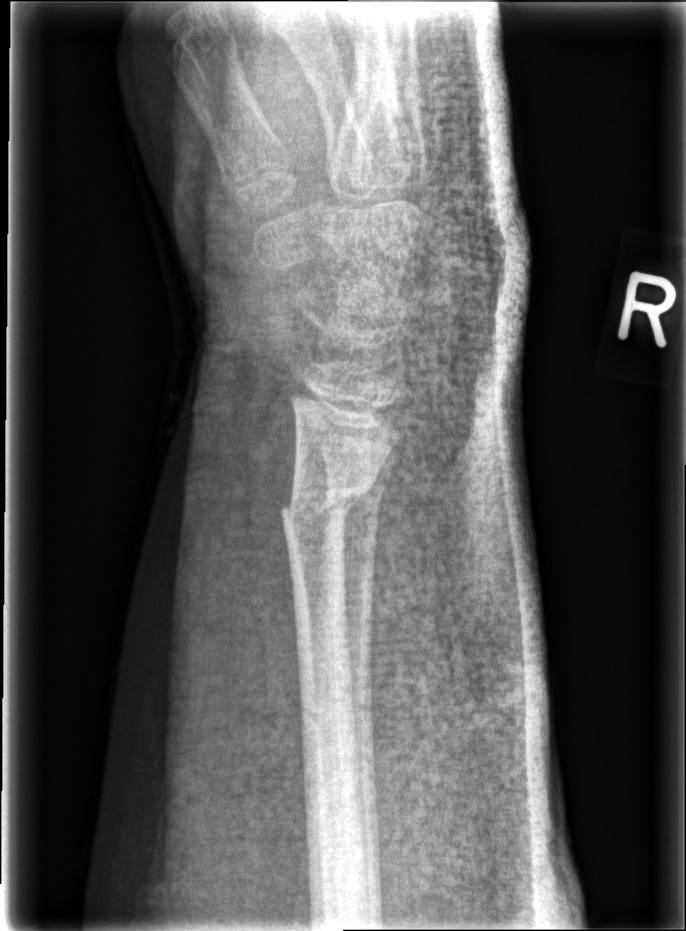
Lateral projection; R wrist radiograph —
(bounding boxes in image-pixel xyxy)
fracture: [x1=278, y1=466, x2=388, y2=551]
AO classification: 23r-M/3.1; 23u-M/2.1